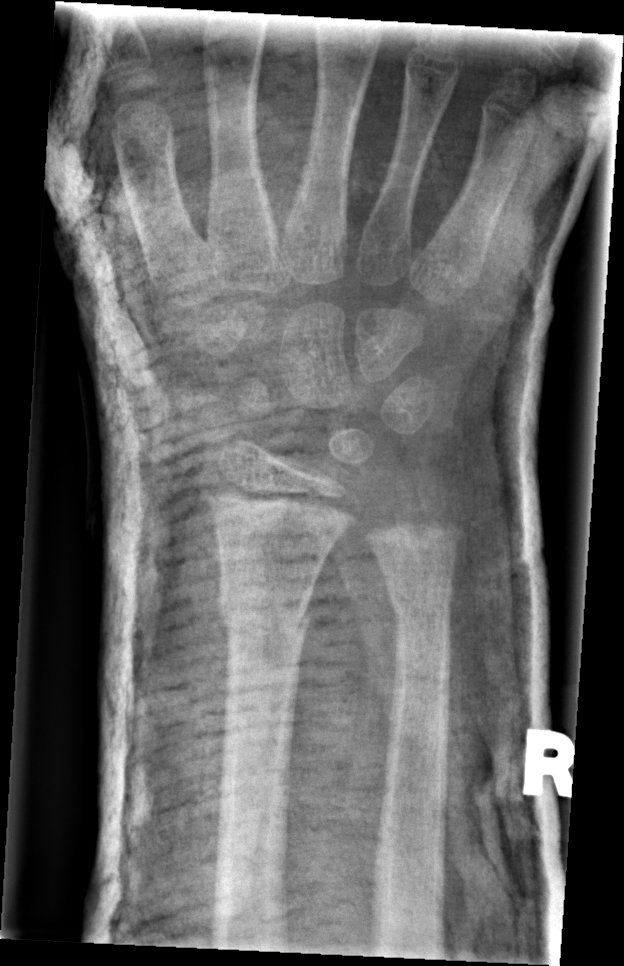 Frontal | right plain radiograph of the wrist | pediatric patient (girl, age 5.6) | follow-up.
Findings: (pixel coordinates, top-left origin, xyxy) Fx identified at (left=212, top=586, right=318, bottom=649), (left=382, top=579, right=456, bottom=642). AO code 23r-M/3.1; 23u-M/2.1.